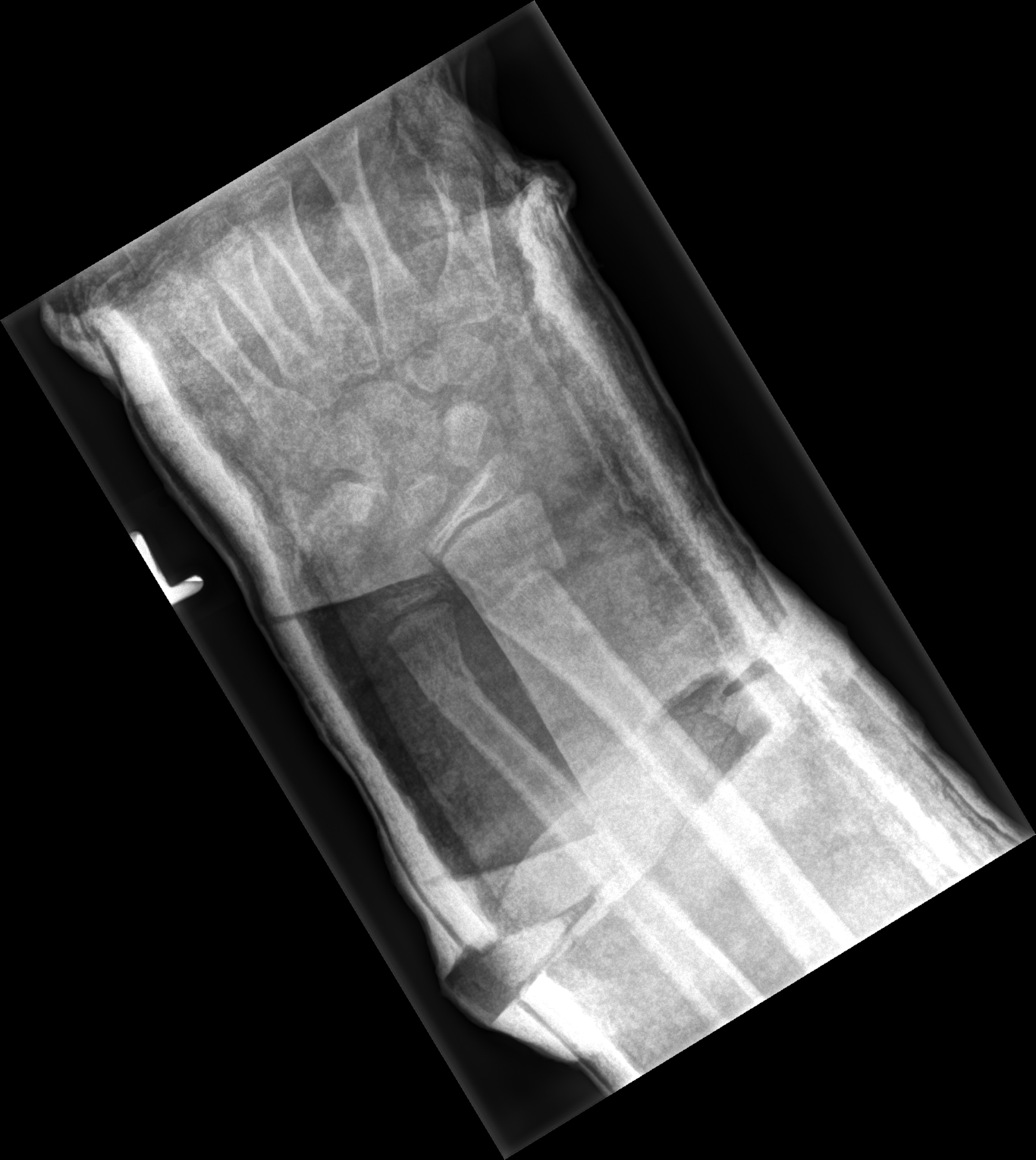
Obl view; left wrist pediatric wrist radiograph; pediatric patient (girl, age 7.8); follow-up study —
AO classification: 23-M/3.1; 23u-E/7
Bone fracture: <470,537>-<566,633>; <411,648>-<481,715>